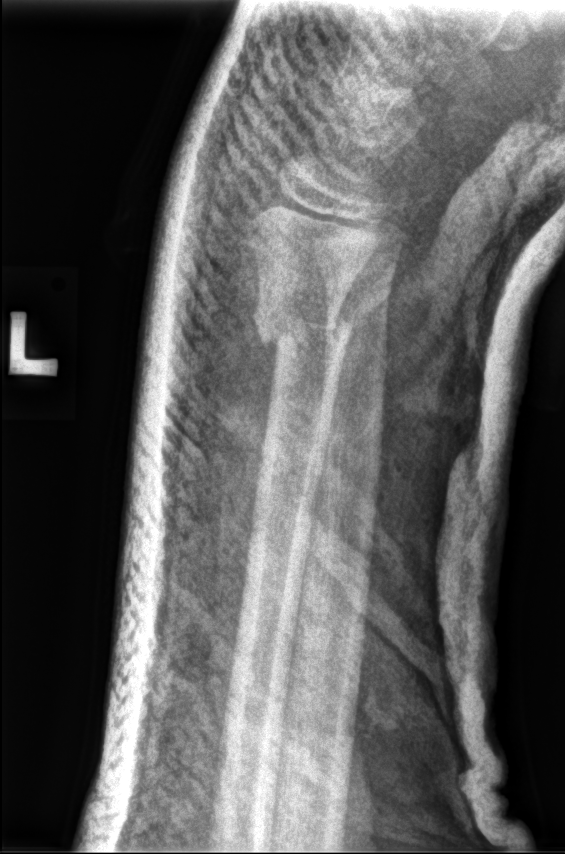
Lat view | left plain radiograph of the wrist | girl, 8.2 yo | subsequent exam | cast present | image width 81.4 mm.
- Bounding boxes in image-pixel xyxy.
- Fracture — [246, 290, 359, 359].